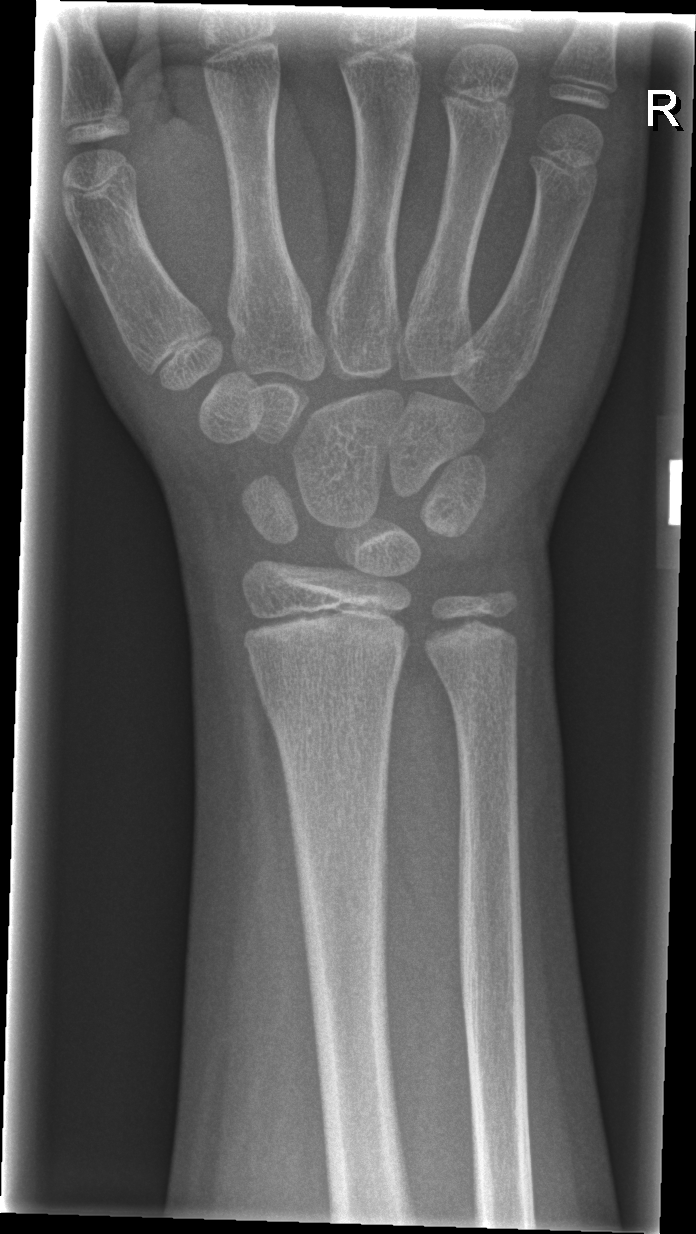
Right plain radiograph of the wrist; PA/AP projection; image 100.2 mm wide:
FINDINGS: Fracture: none labeled.